Lateral projection; right wrist radiograph; male, 14.1 yo; acquired on Siemens; image size 376x944.
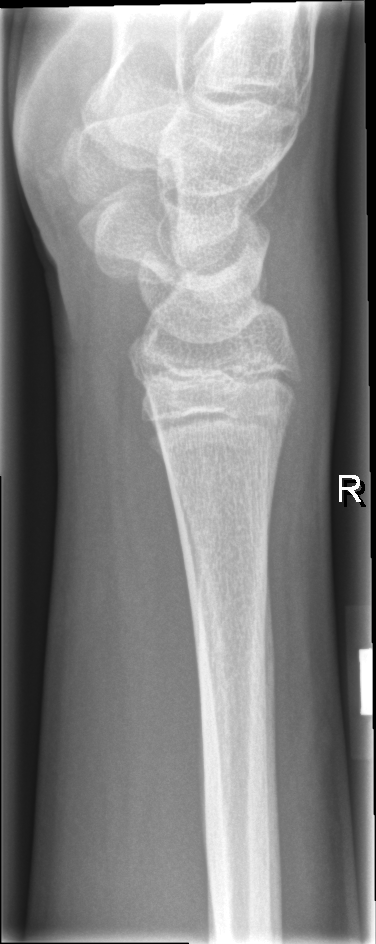
Q: Is there a fracture?
A: No fracture bounding box